L wrist X-ray; lat projection; 11.6y M; subsequent exam; cast in situ; detector: Siemens; image width 73.4 mm.

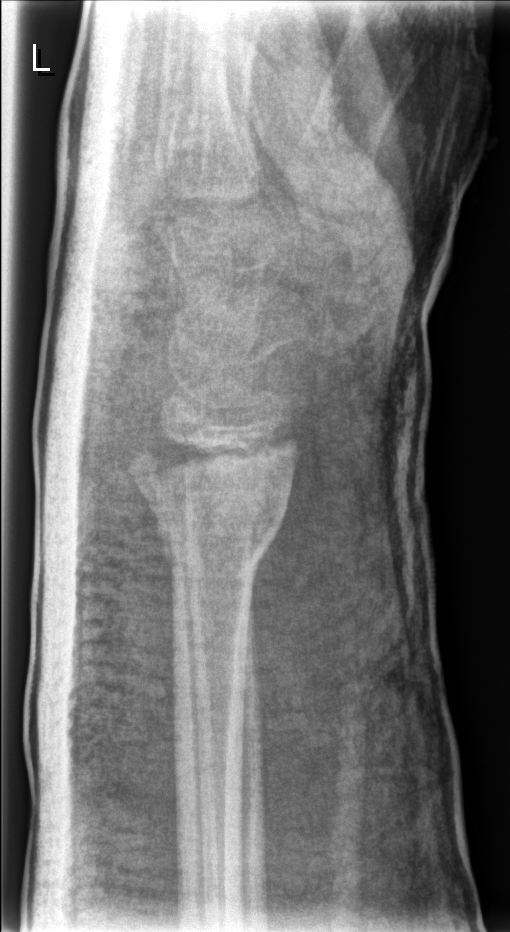

AO classification: 23r-E/2.1; 23u-M/2.1
Fx: (127, 427, 300, 577)